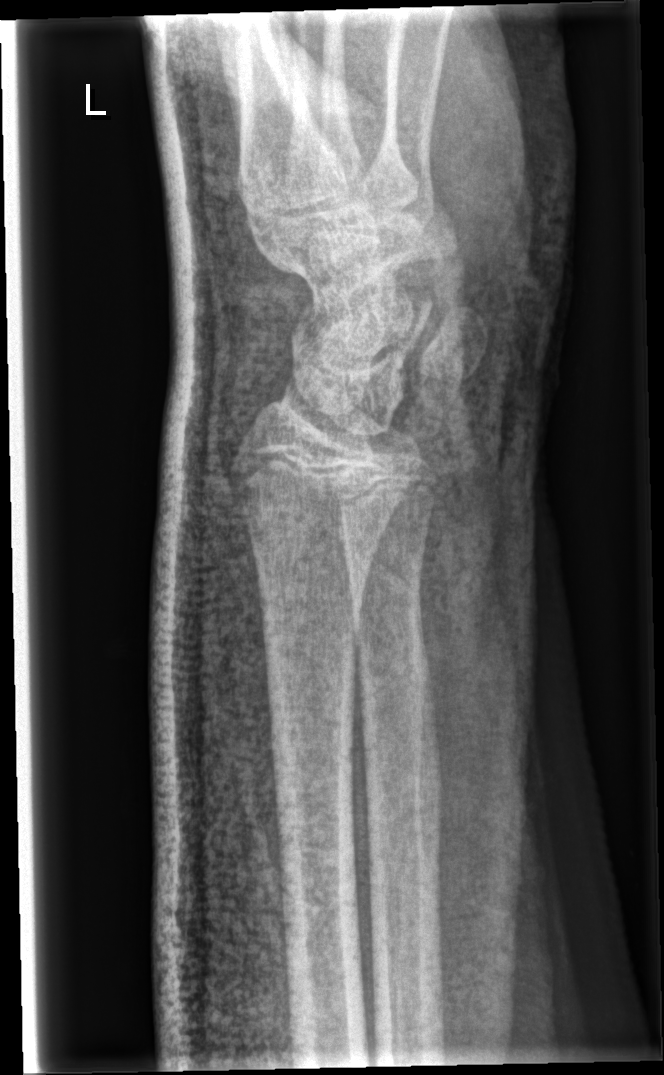
L plain radiograph of the wrist, lat projection, cast present.
No fracture labeled.